L wrist X-ray, lateral view, presentation radiograph:
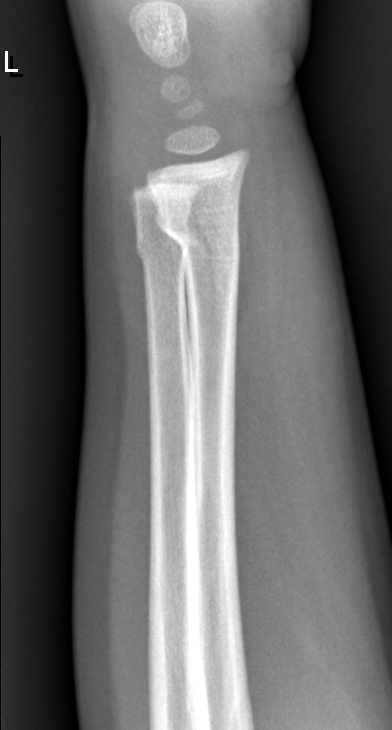

- Bone fracture identified at bbox(157, 208, 244, 261), bbox(132, 223, 187, 266).